L pediatric wrist radiograph, obl, pediatric patient (boy, age 9.7), in cast

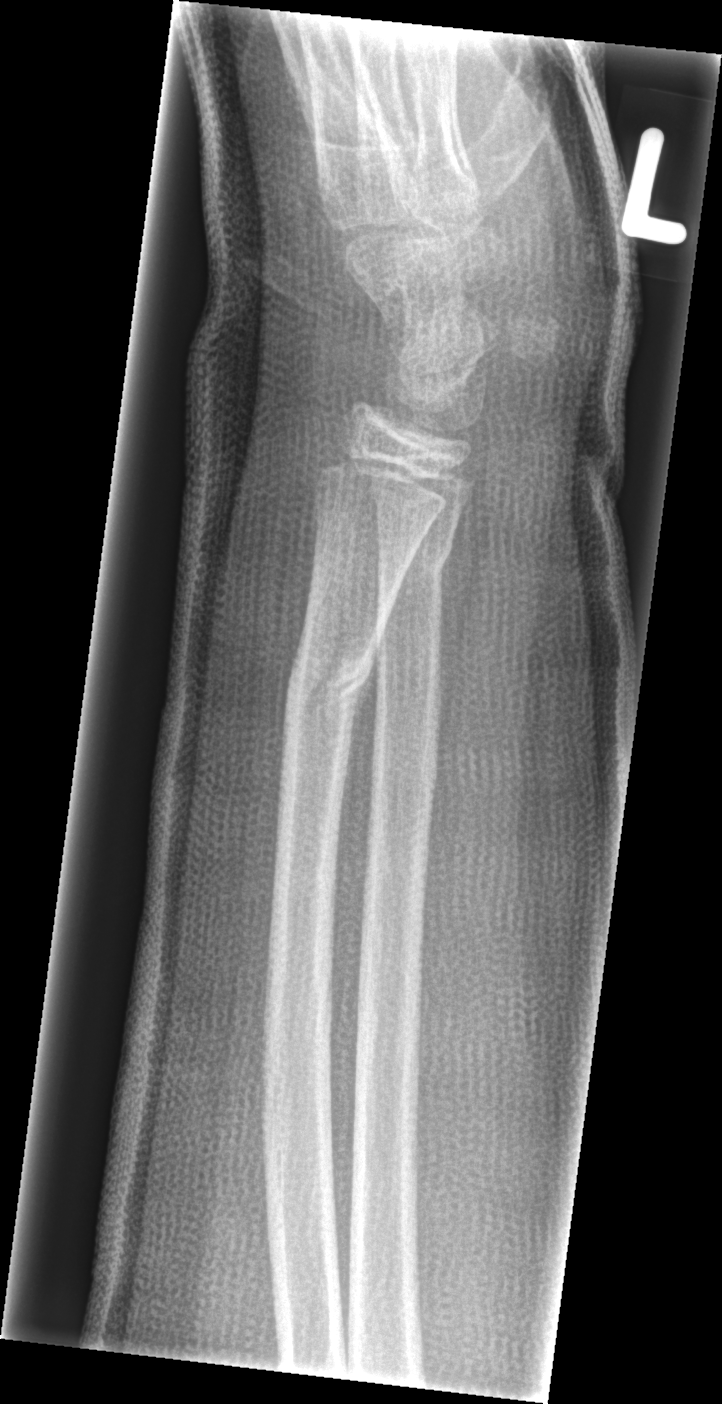 Fx: 2 @ 277 647 377 726; 373 531 458 589
AO code: 23-M/2.1